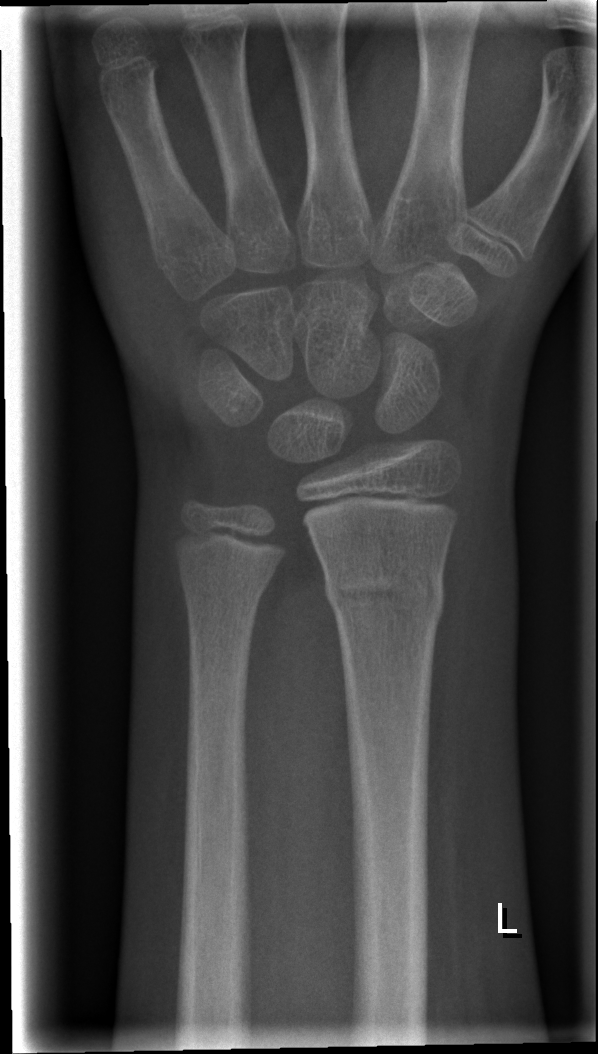

Frontal · left wrist X-ray · age 8.4 y, male.
Fracture: bbox(320, 559, 449, 635) bbox(173, 546, 282, 615). AO/OTA classification: 23-M/2.1.